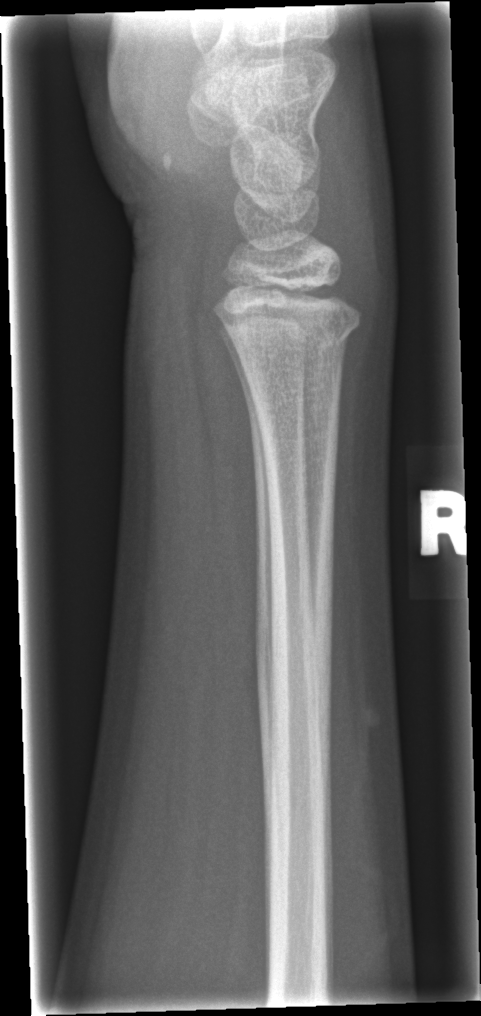
Lat view · R pediatric wrist radiograph · image width 69.3 mm
Fx: (223, 308, 366, 366).